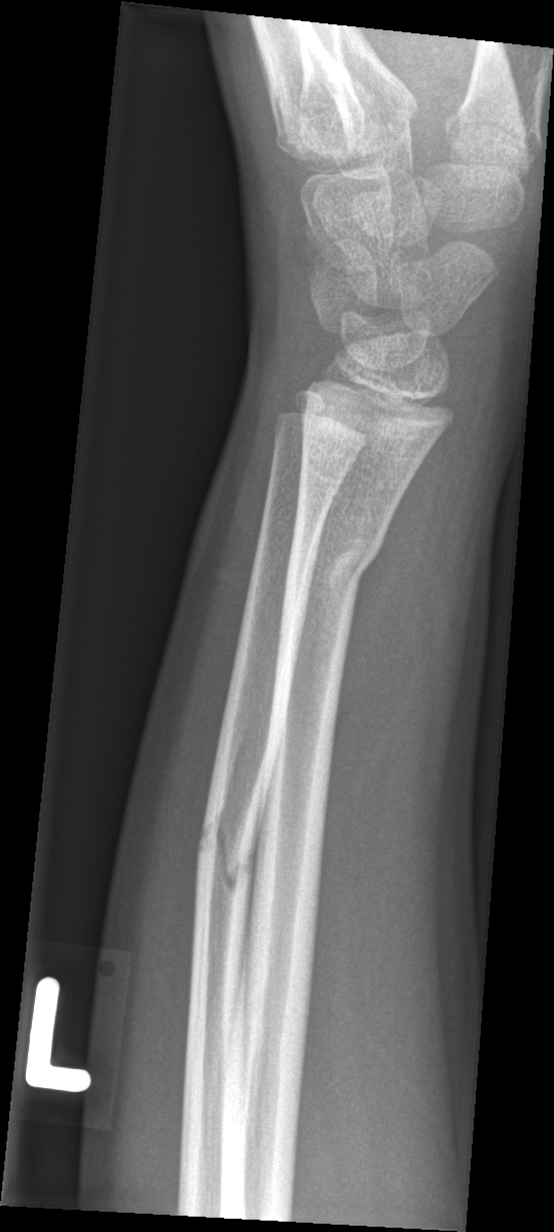 Lateral; left wrist radiograph.
Fx — [192, 733, 269, 900]; [280, 534, 389, 605]. One positive pronator fat-pad sign at [305, 419, 464, 747].